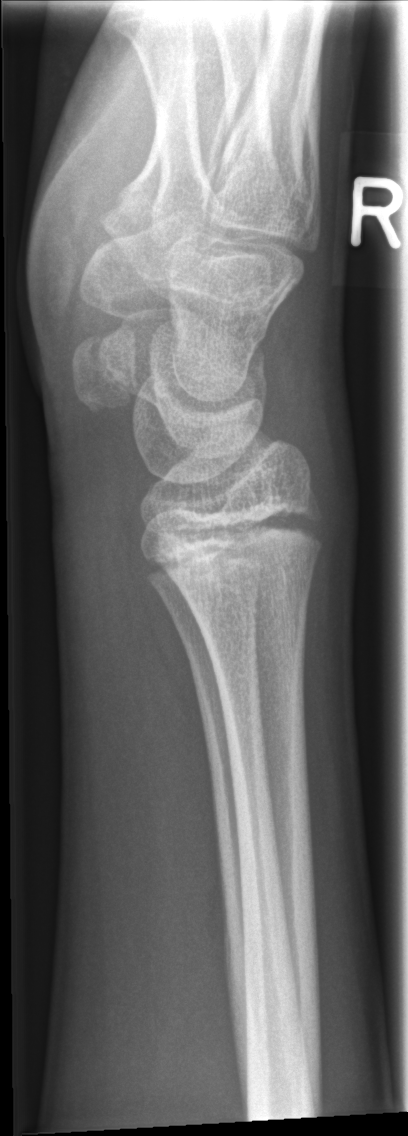 Lat projection | Rt wrist radiograph | presentation radiograph.
Bone fracture = none labeled